Rt wrist radiograph | PA/AP view | 9.5-year-old male 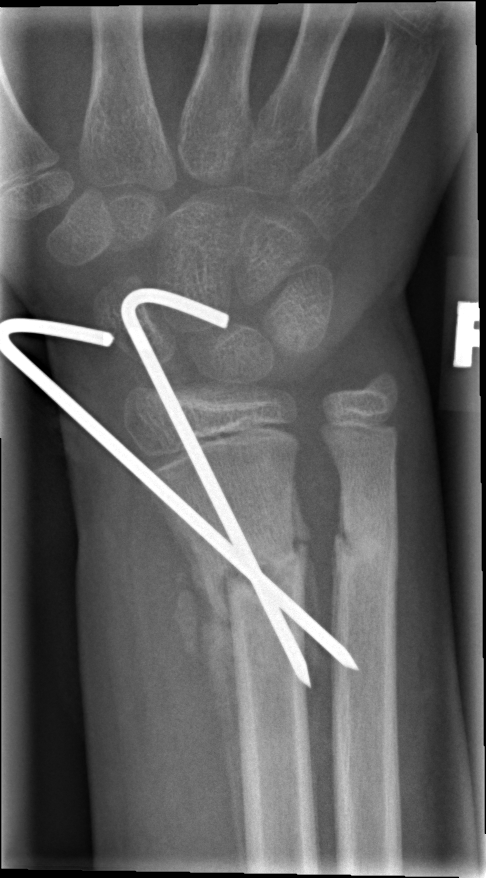 Fx: (left=193, top=533, right=310, bottom=629), (left=329, top=492, right=401, bottom=575)
Hardware: 1 @ (left=0, top=291, right=357, bottom=685)
Periosteal thickening: 2 @ (left=155, top=500, right=248, bottom=872), (left=291, top=476, right=322, bottom=625)